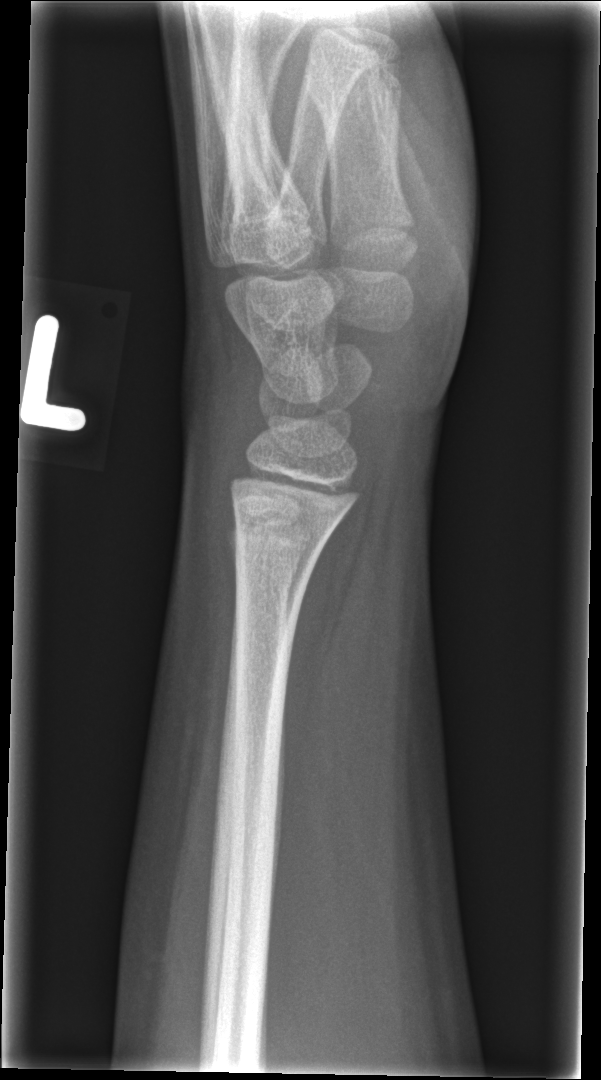

L wrist plain film, lateral projection, 9.7y M:
bone fracture = none labeled